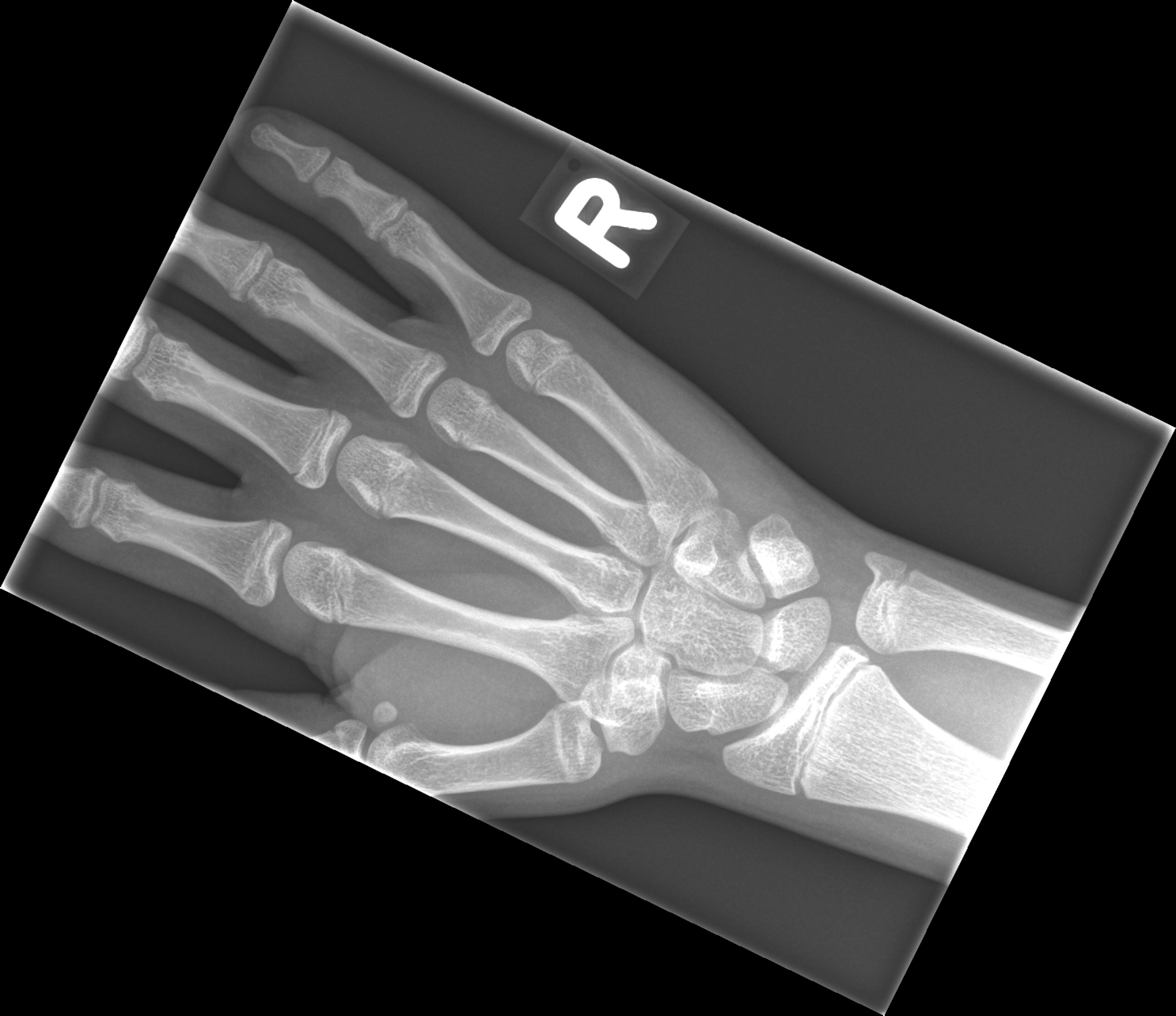 Rt wrist XR | frontal view | pediatric patient (girl, age 12.5) | 1176 by 1016 pixels —
Fracture: none labeled.